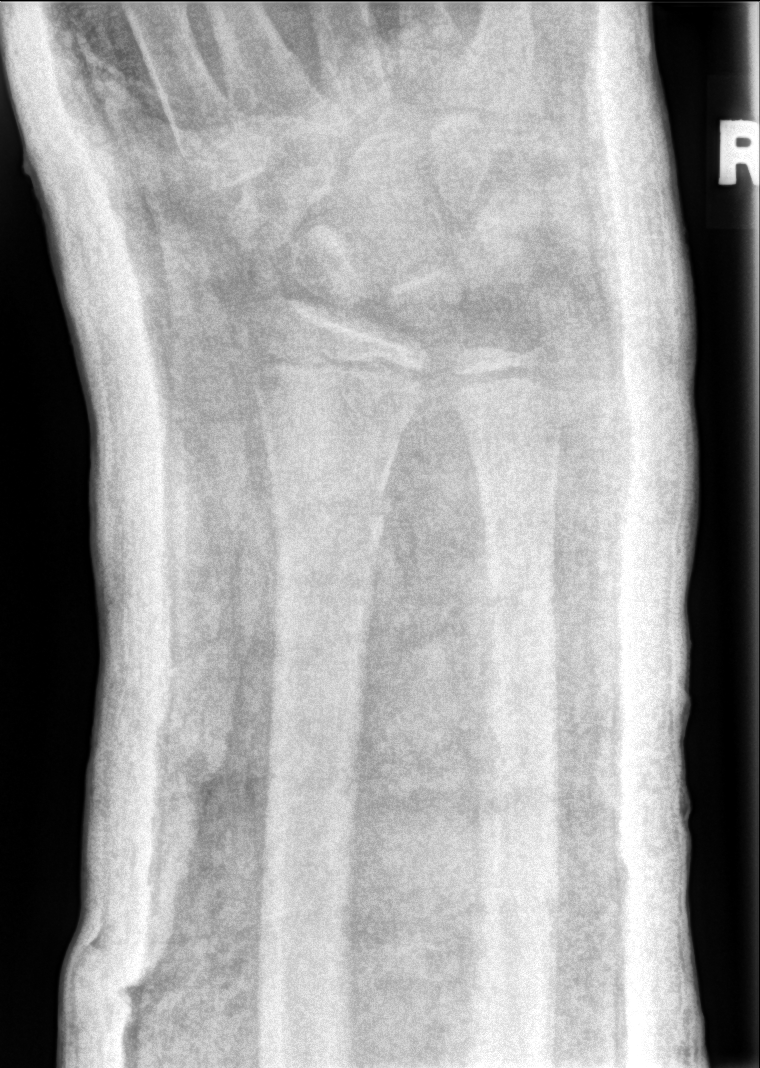 PA/AP | right wrist X-ray | imaged through cast | acquired on Siemens
Bounding boxes in image-pixel xyxy.
AO/OTA classification: 23r-M/3.1; 23u-M/2.1; 23u-E/7.
Bone fracture: <267,482>-<396,556>, <475,555>-<562,623>.